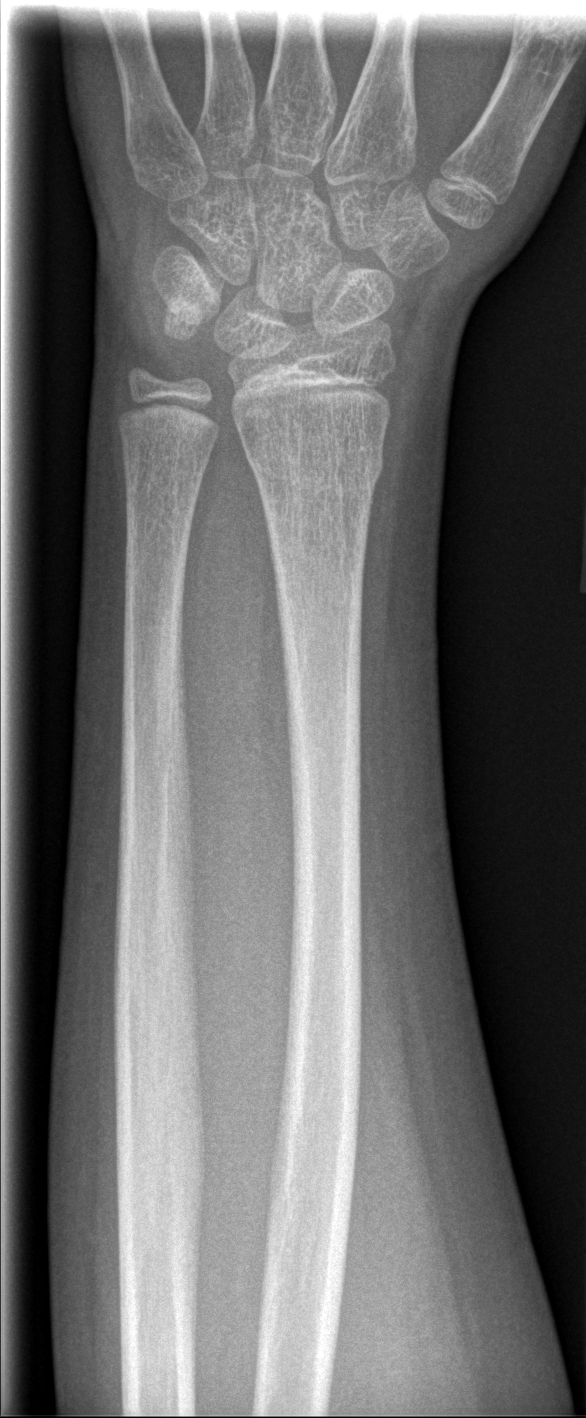 Posteroanterior view; left pediatric wrist radiograph; initial study; 586 x 1418 px —
Pixel coordinates, top-left origin, xyxy. Fracture classified AO/OTA 23r-M/3.1. Fracture — [x1=241, y1=441, x2=385, y2=486].